Lateral view, left wrist plain film: 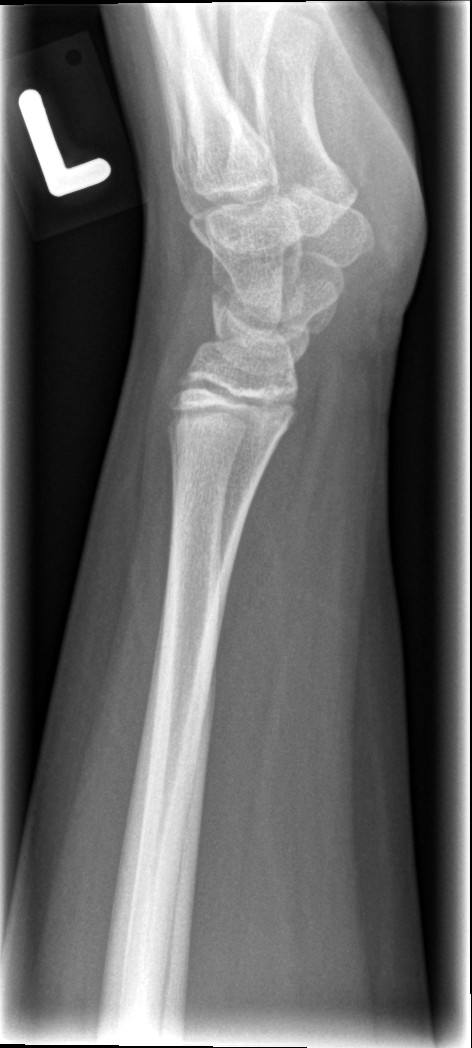 fracture: none labeled